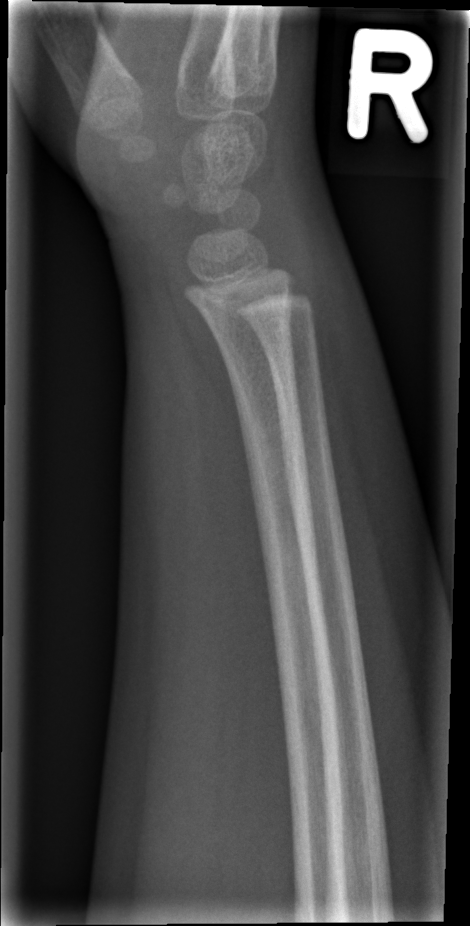 Right wrist X-ray, lat view, 4.2-year-old girl, initial study, 470x926.
Findings: Fx: none.